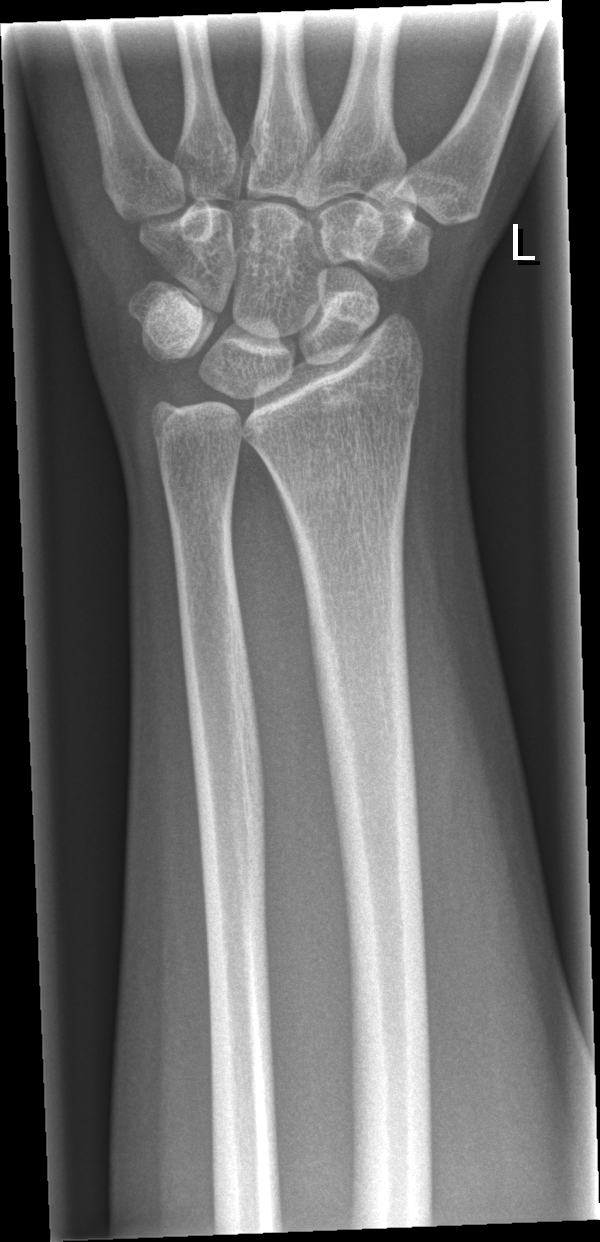
Lt wrist X-ray, PA.
Fx: none.